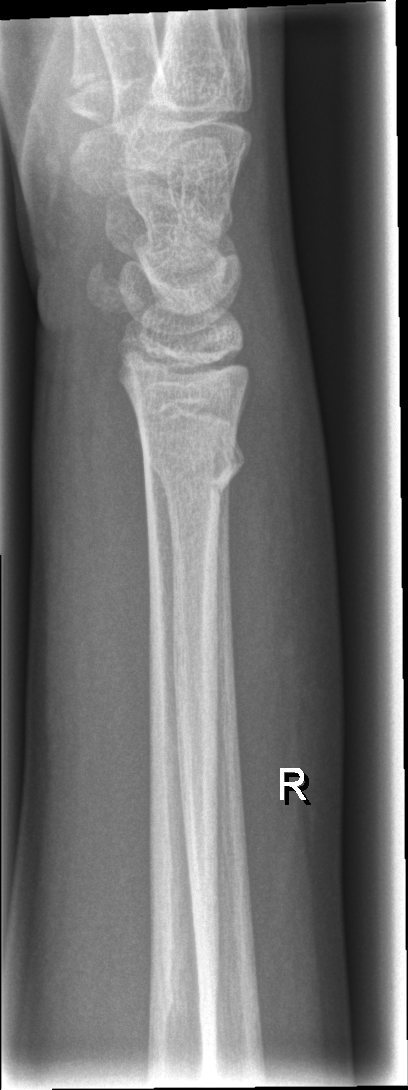

Rt wrist radiograph, lat projection, boy, 10.3 yo.
FINDINGS — One soft-tissue swelling at 219 317 346 824. Bone fracture: 140 415 248 509. Pronator sign — 76 343 152 726.